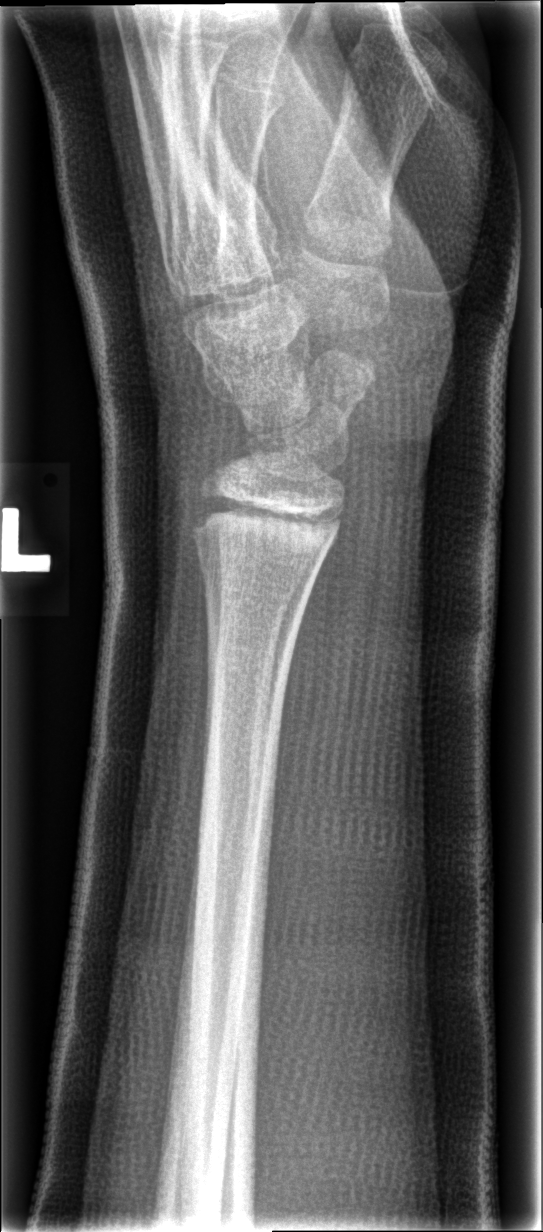
Lt wrist radiograph; lat view; 11.9y M.
- No fracture annotation.